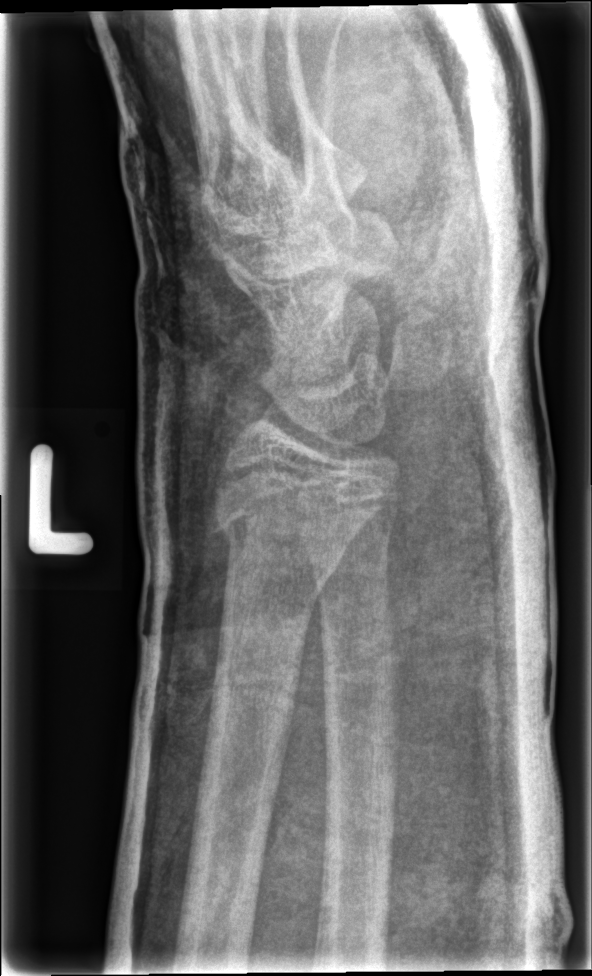
Lateral projection, Lt wrist X-ray, 13-year-old girl, image width 85.2 mm, image size 592x976 —
fracture: 1 @ (left=213, top=487, right=345, bottom=597)